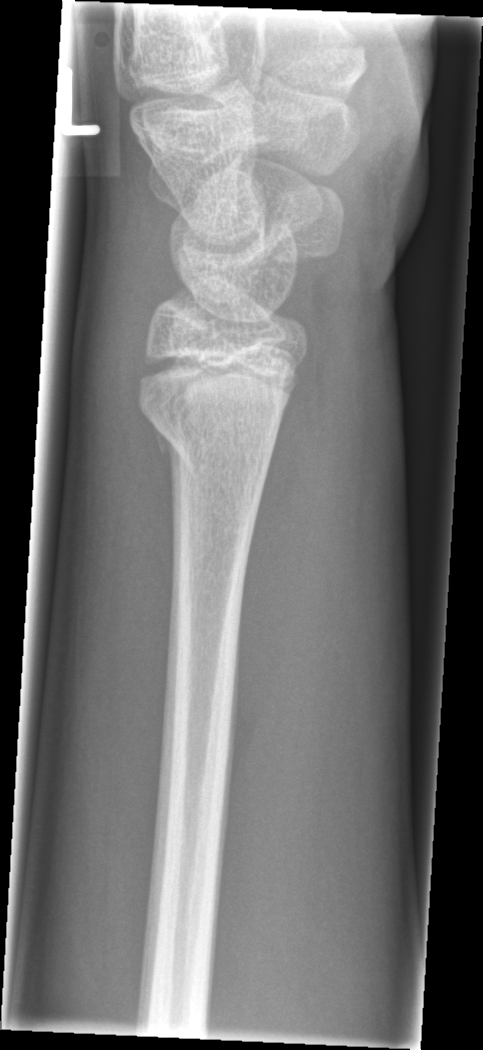

Lat projection · left wrist X-ray:
  pronatorsign: 1 @ (225, 335, 327, 787)
  fracture: 1 @ (138, 370, 293, 473)
  ao: 23r-M/3.1; 23u-E/7